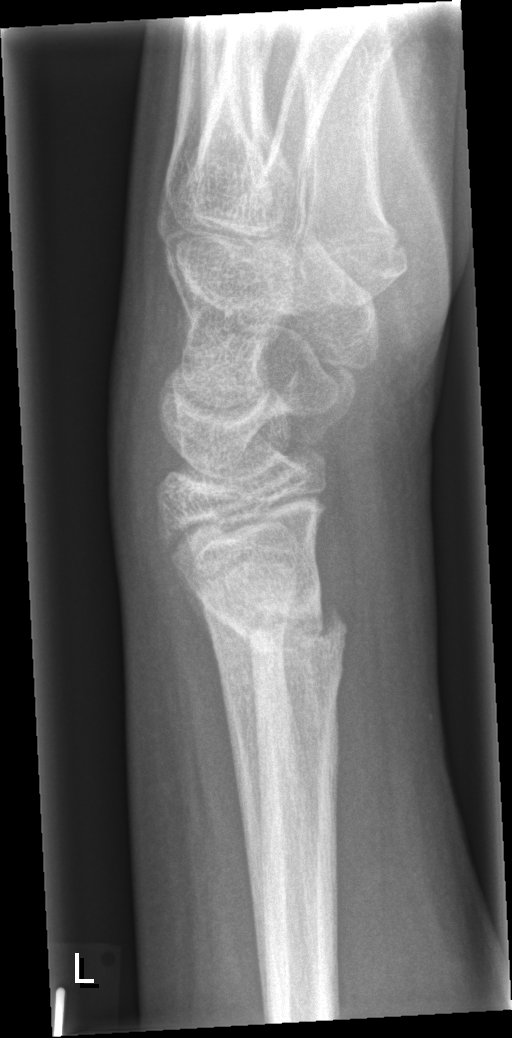
Lat, left wrist radiograph, pediatric patient (male, age 13.8), Siemens, 512 x 1038 px
Fx — <227,597>-<350,663>.